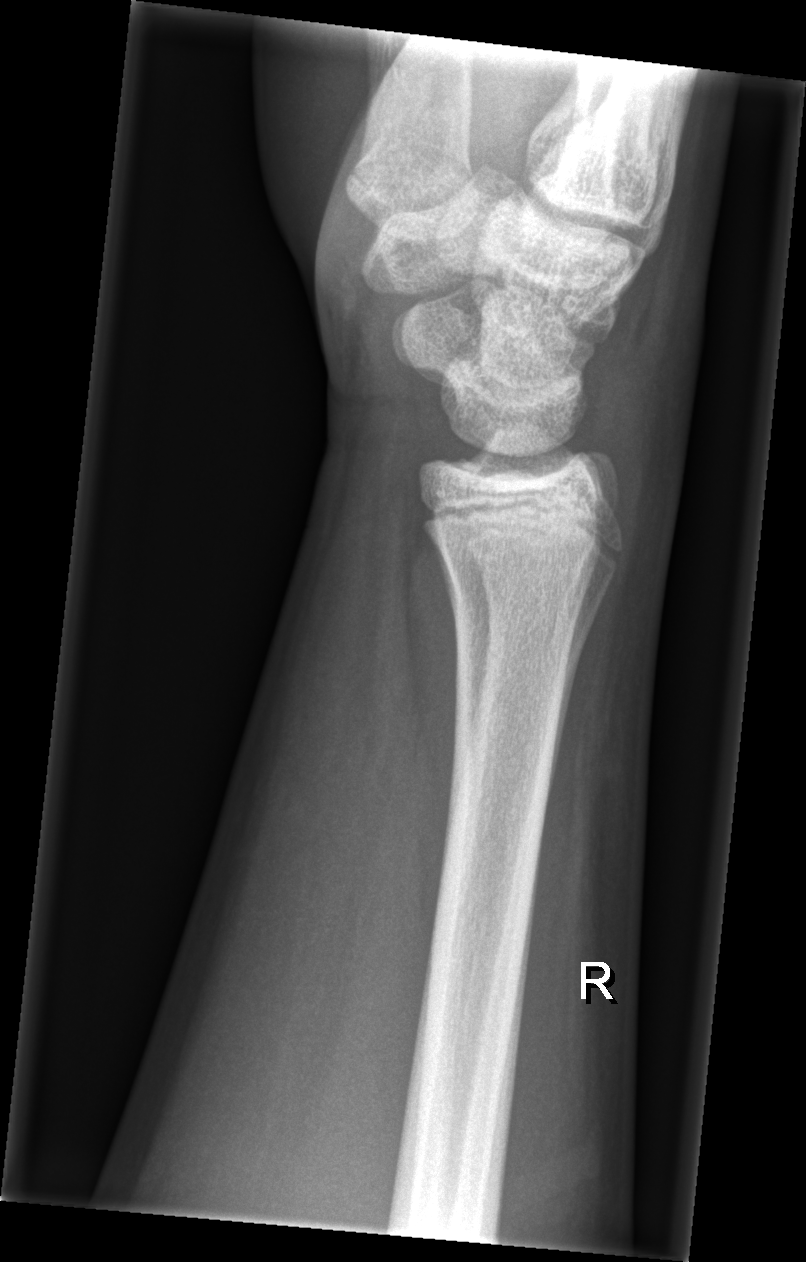
Lat view | right wrist XR | male, 15.4 yo | acquired on Siemens:
{"fracture": "none labeled"}